Lat, left wrist plain radiograph of the wrist, female, 9.8 yo, Siemens, image 79.6 mm wide:

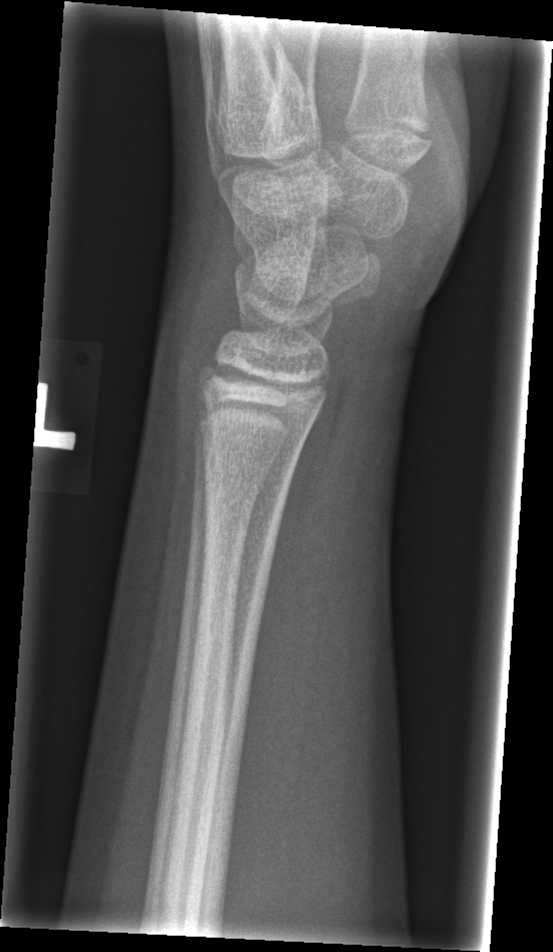

Fx: none.